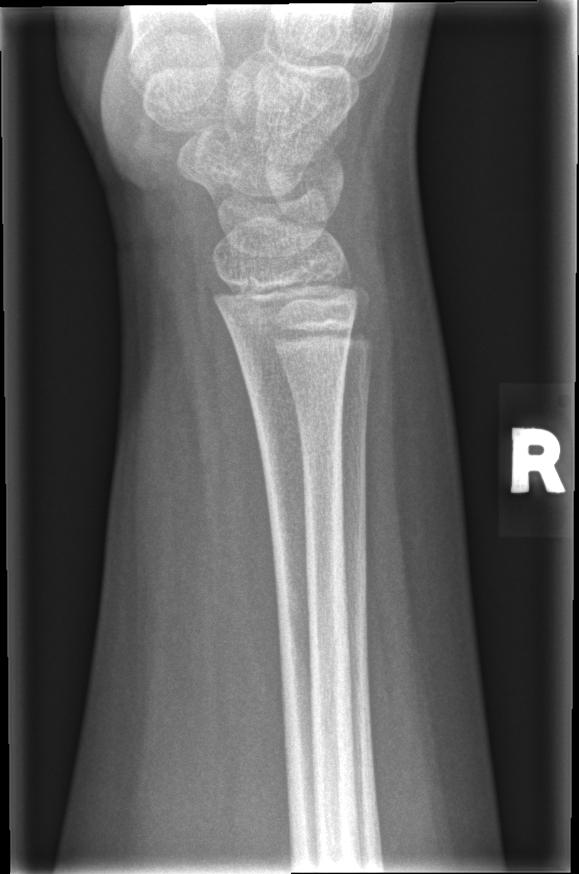 Right wrist radiograph · lat projection —
No fracture labeled.